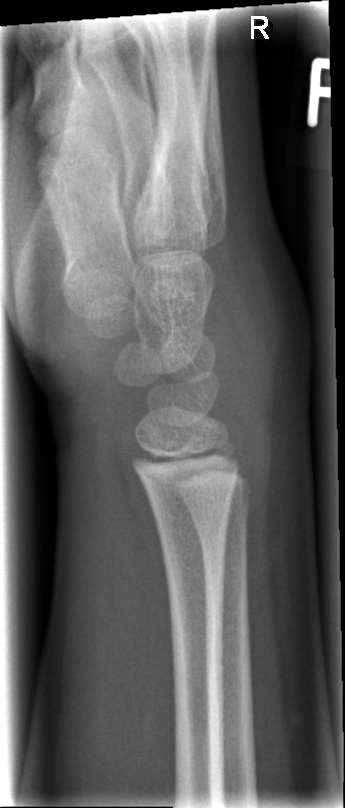

R wrist X-ray, lateral, Siemens, 345 by 808 pixels —
No Fx annotated.